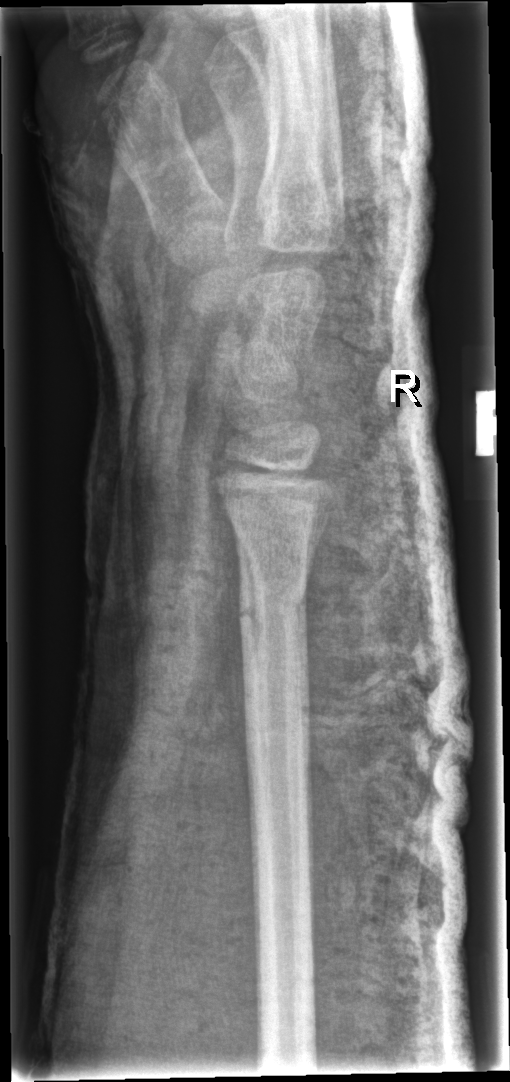 Lateral projection; R wrist X-ray; pediatric patient (girl, age 7.2); cast present —
Q: Locate any fractures.
A: Fracture: [233, 570, 311, 633]